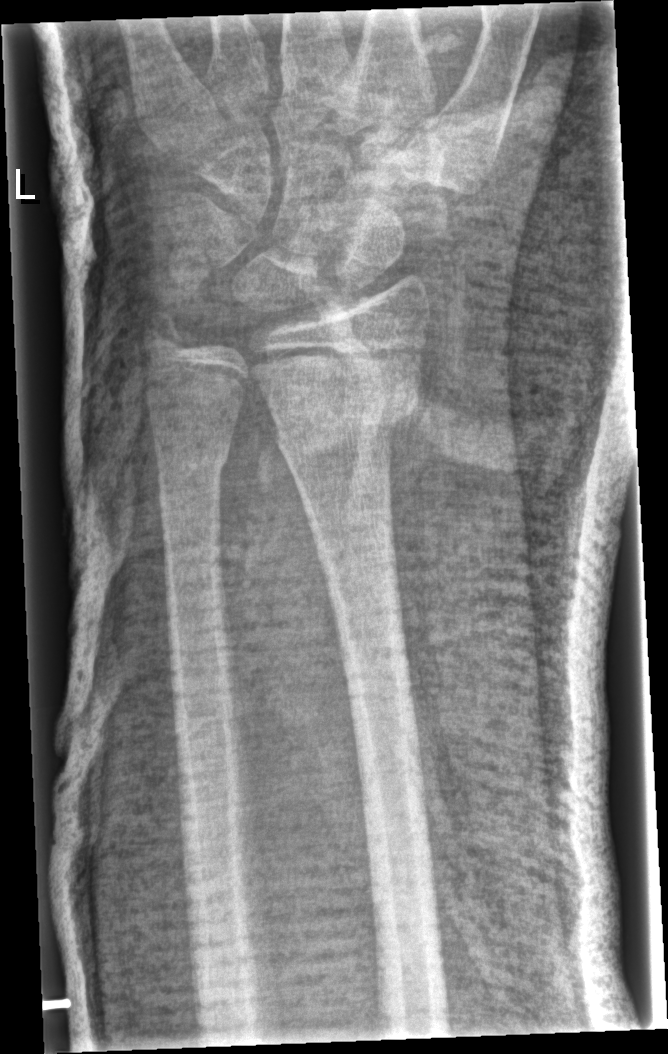 L wrist X-ray · AP projection · 11.2y F · subsequent exam · cast in situ · image width 96.2 mm:
• Boxes as x1,y1,x2,y2 (top-left / bottom-right, pixel units).
• Fx — <261,362>-<428,459>, <151,430>-<236,487>, <137,308>-<200,365>.